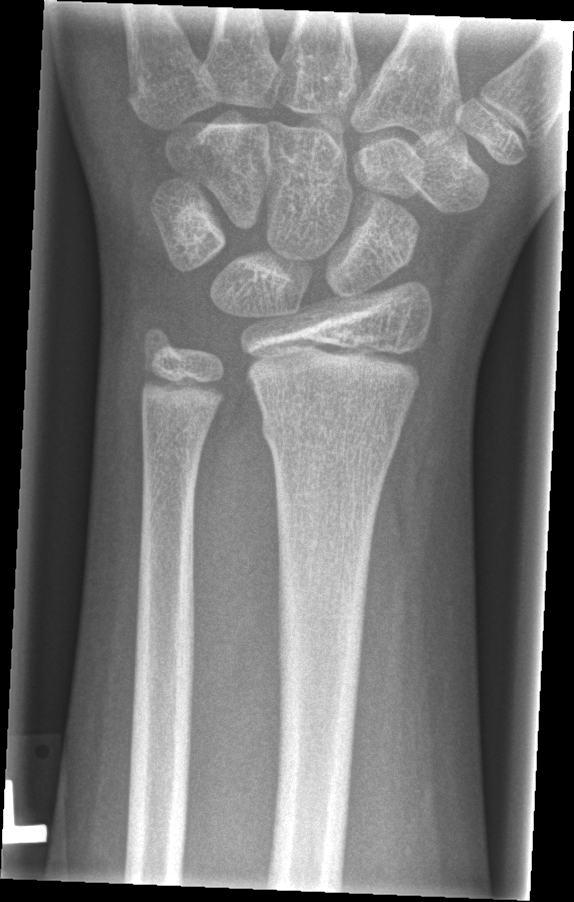
PA view; left wrist X-ray; pediatric patient (girl, age 9.7); image size 574x902 —
Fx identified at <259,407>-<404,460>.